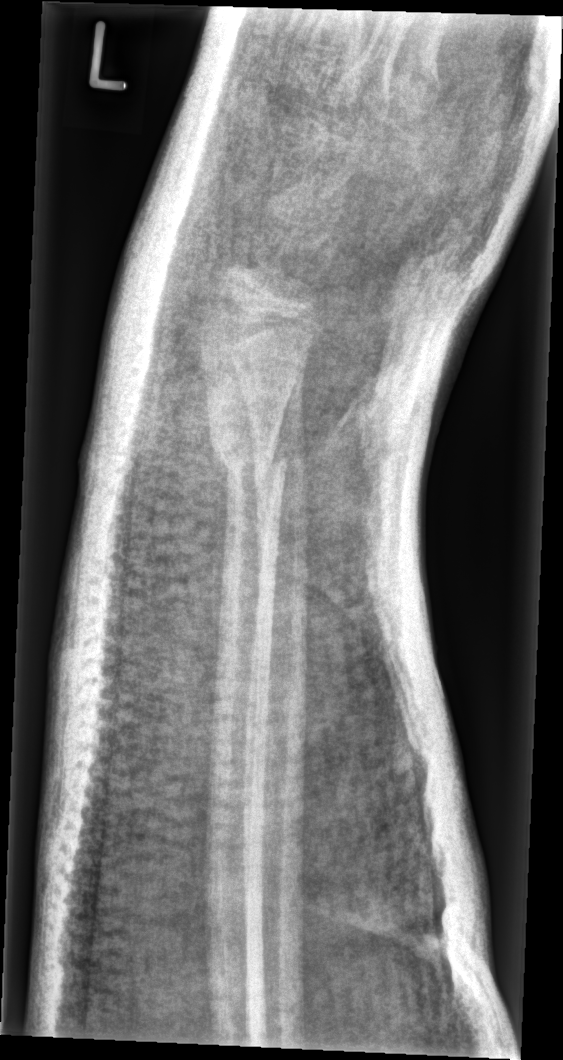

L wrist plain film; lateral projection; cast present:
Fracture — bbox(202, 445, 291, 484).